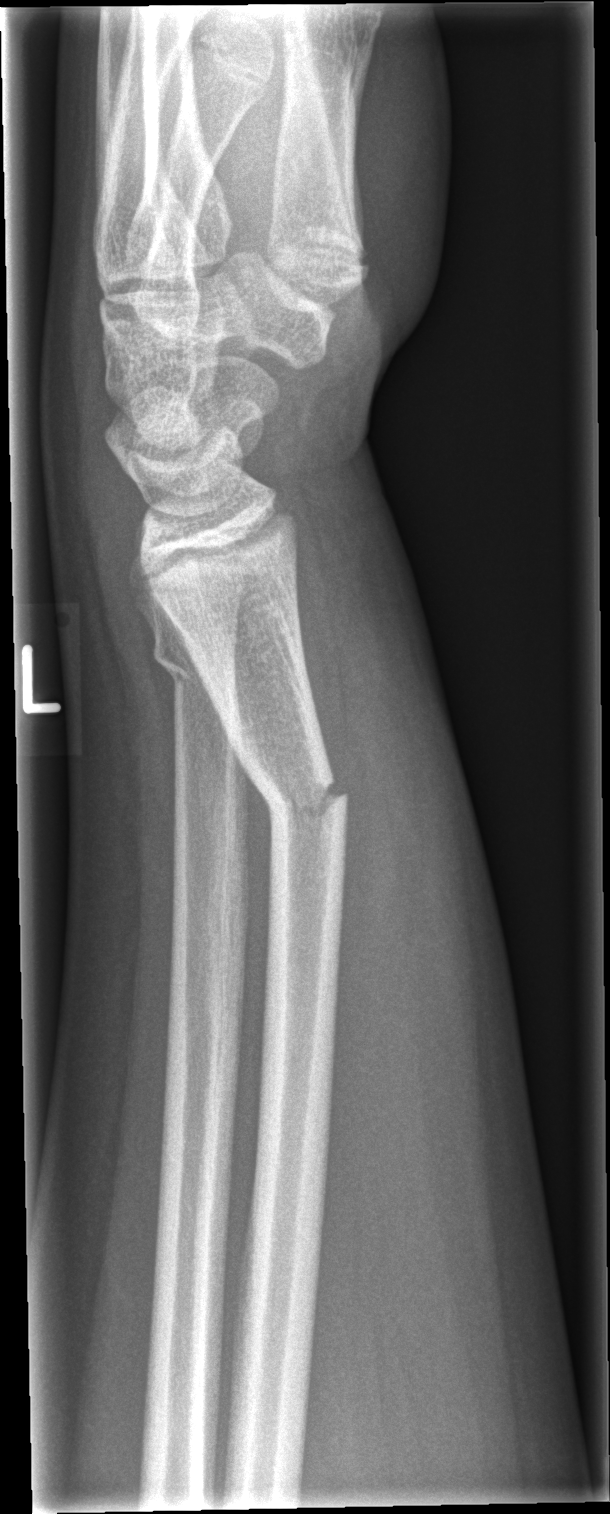
Lat view · left wrist pediatric wrist radiograph · 14y M · image width 87.8 mm —
Boxes as x1,y1,x2,y2 (top-left / bottom-right, pixel units). Fracture classified AO/OTA 23-M/2.1. Bone fractures — 144 608 241 692
  252 769 353 840.